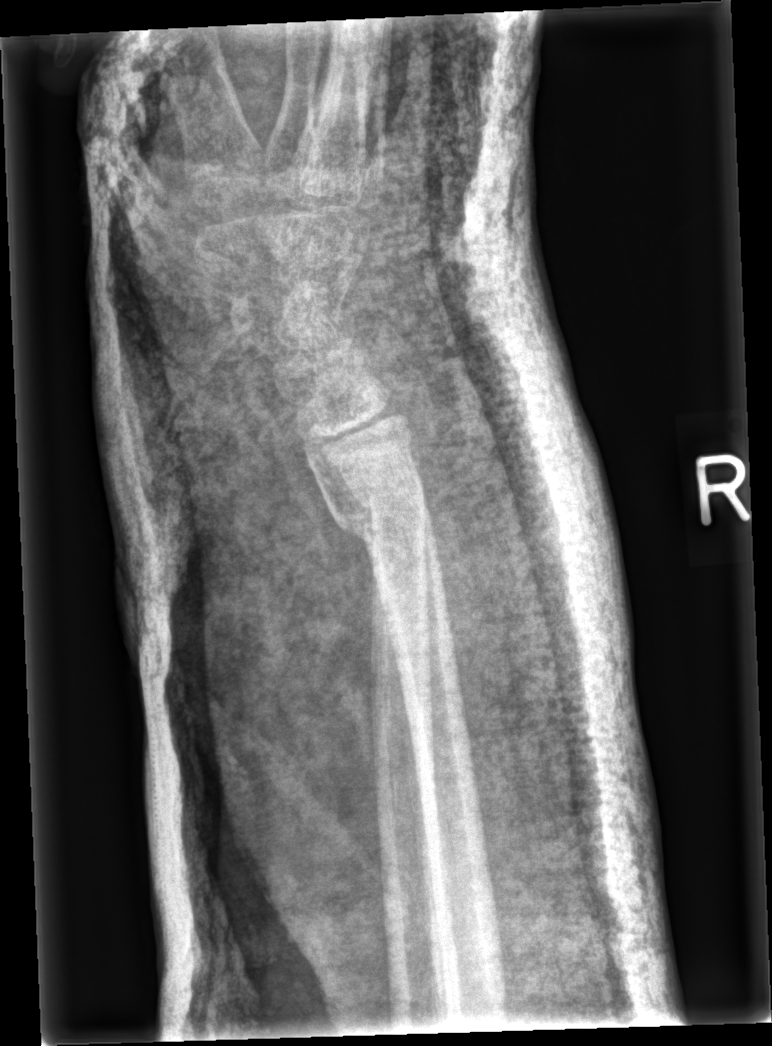

Rt wrist X-ray · lat view · age 7.4 y, girl · Siemens.
bone fracture = 1 @ [x1=323, y1=475, x2=440, y2=572]
AO classification = 23-M/3.1